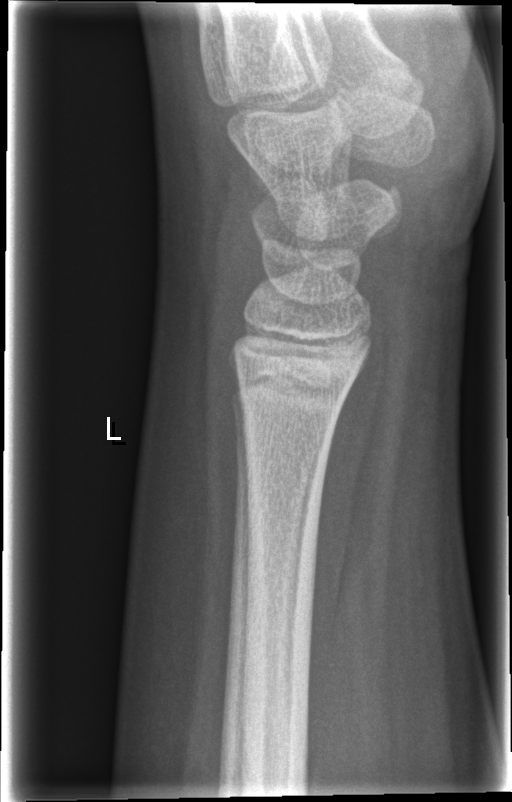

Left wrist XR, lat, boy, 10.5 yo, 512 by 802 pixels —
No fracture annotation.